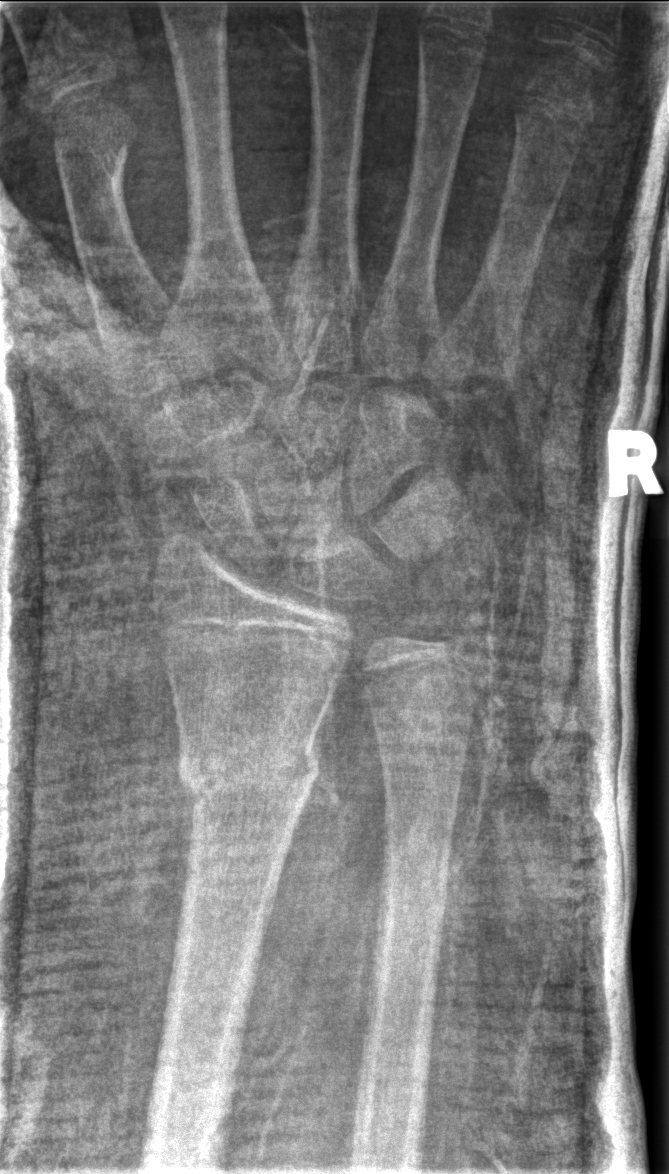
Posteroanterior projection | R pediatric wrist radiograph
fracture = 2 @ [172, 732, 323, 814], [437, 595, 495, 663]
AO code = 23r-M/3.1; 23u-E/7